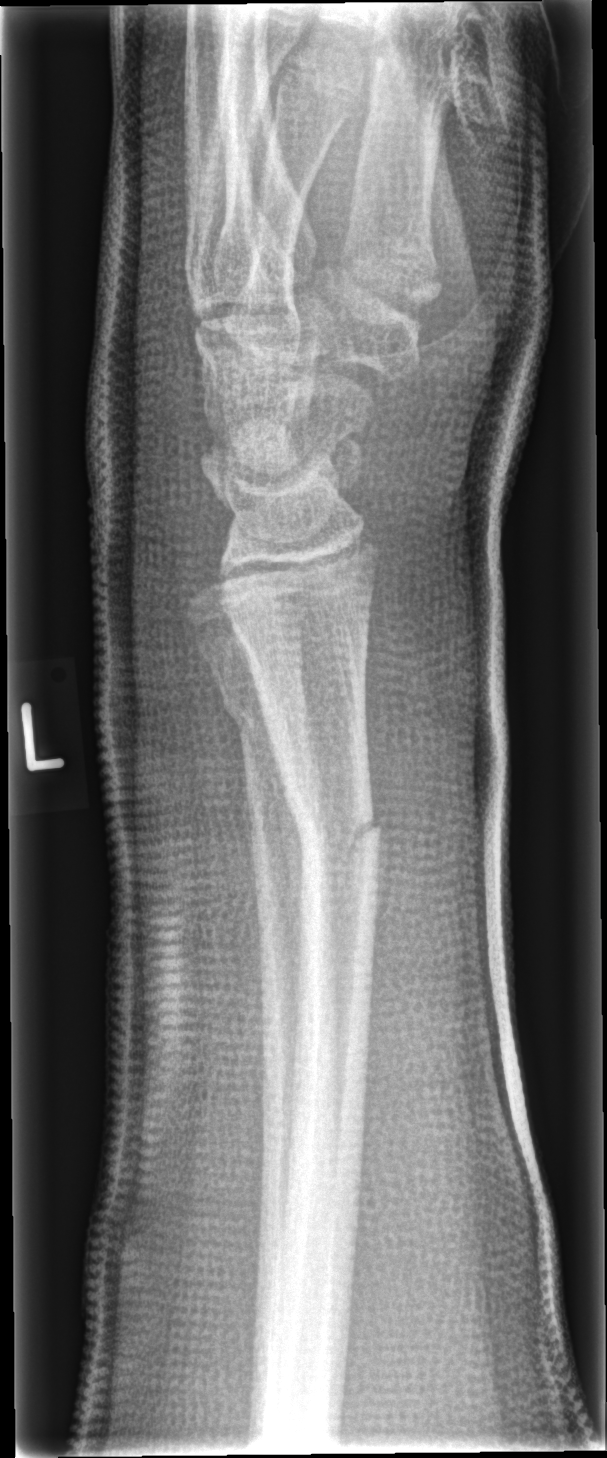

Lat view, Lt pediatric wrist radiograph, cast present:
Pixel coordinates, top-left origin, xyxy.
Bone fracture: [x1=290, y1=801, x2=387, y2=880], [x1=216, y1=684, x2=312, y2=744].
Periosteal thickening identified at [x1=267, y1=733, x2=306, y2=1022].